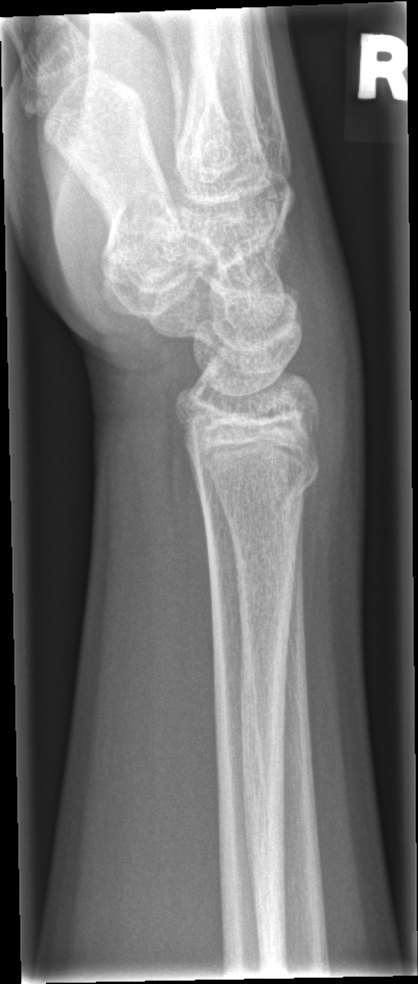

Rt pediatric wrist radiograph | lat | age 12.4 y, girl | initial study | acquired on Siemens.
(pixel coordinates, top-left origin, xyxy)
Q: Is there a fracture?
A: One fracture at 191,450,322,522